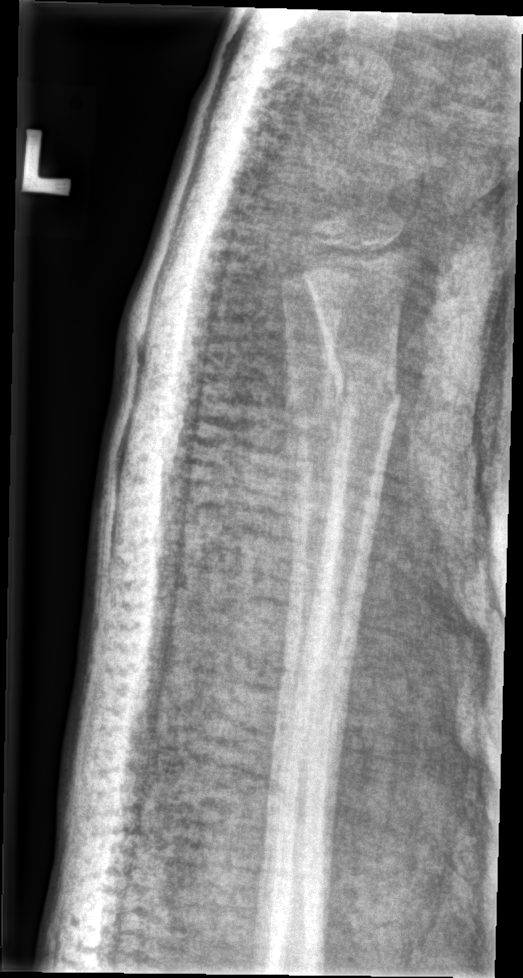
Left wrist XR · lateral · subsequent exam · image width 75.3 mm · 523 by 978 pixels
bone fracture = <325,350>-<404,421> <282,378>-<351,432>